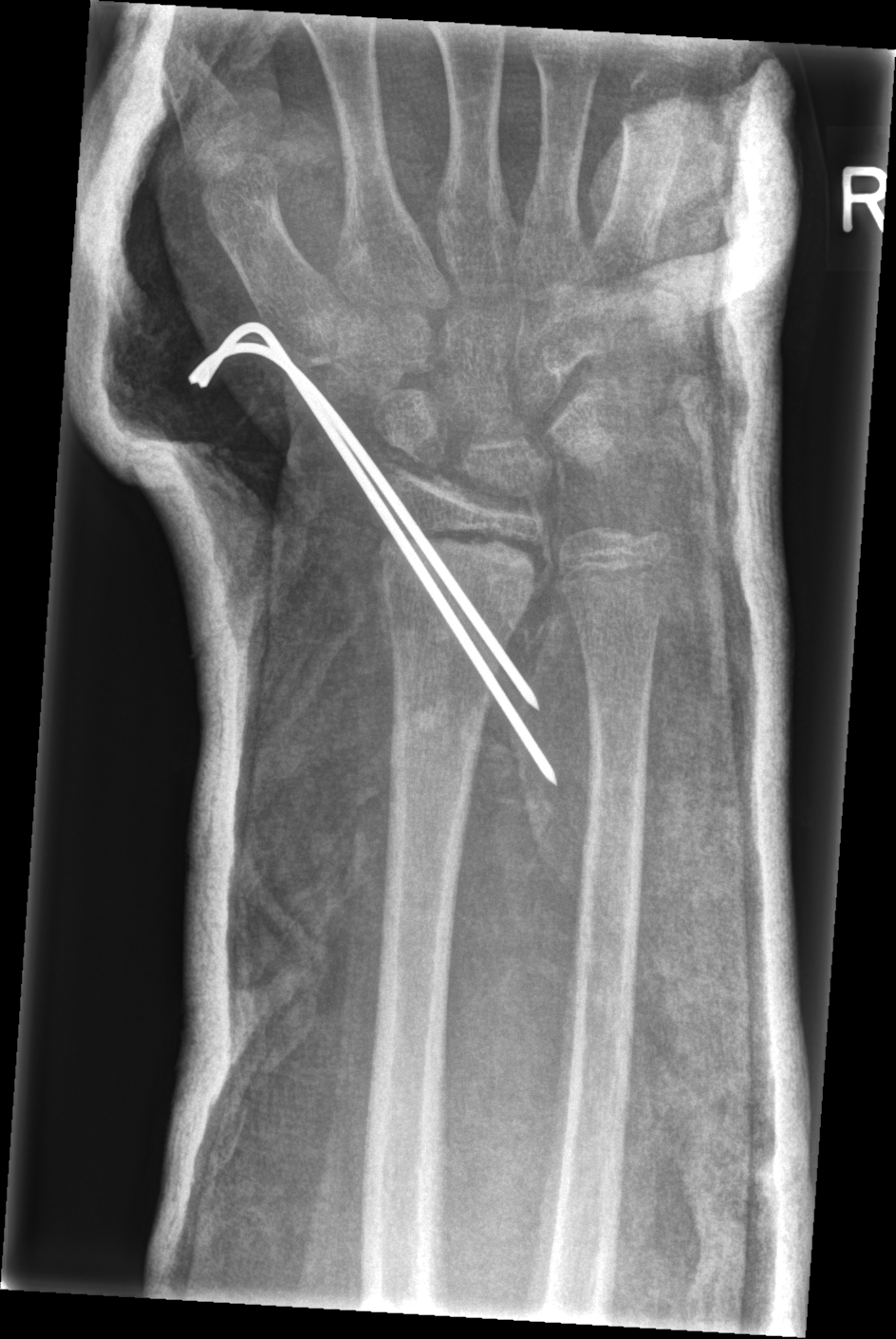

PA/AP · right pediatric wrist radiograph · male, 12.6 yo · follow-up study · cast in situ.
AO code: 23r-E/2.1
metal: (193, 327, 555, 783)
fracture: present but not clearly seen in this view